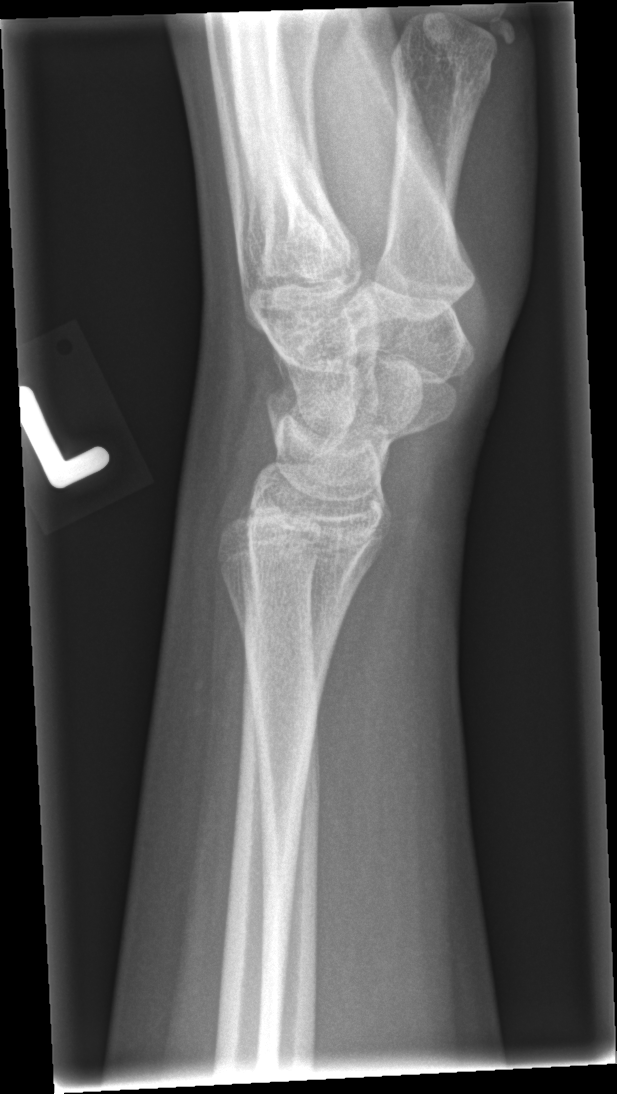
Lt wrist radiograph; lat projection; index exam; equivocal findings.
No Fx annotated.